Rt wrist radiograph; lat; age 15.3 y, boy; index exam — 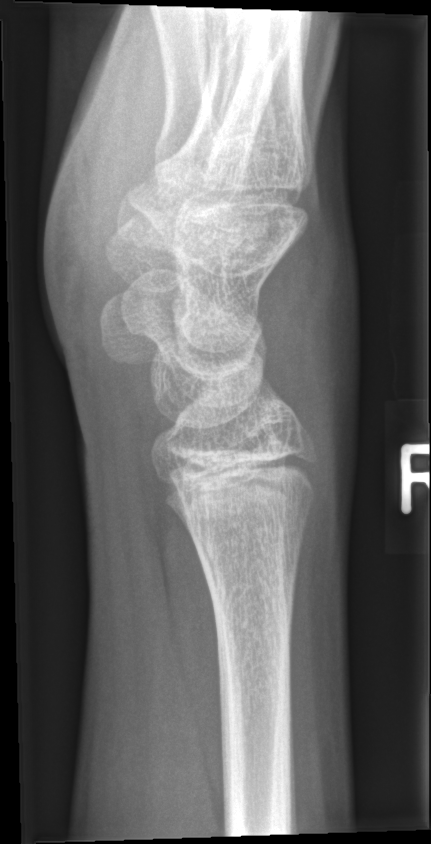

- Fx present but not clearly seen in this view.
- AO/OTA classification: 72B(c).